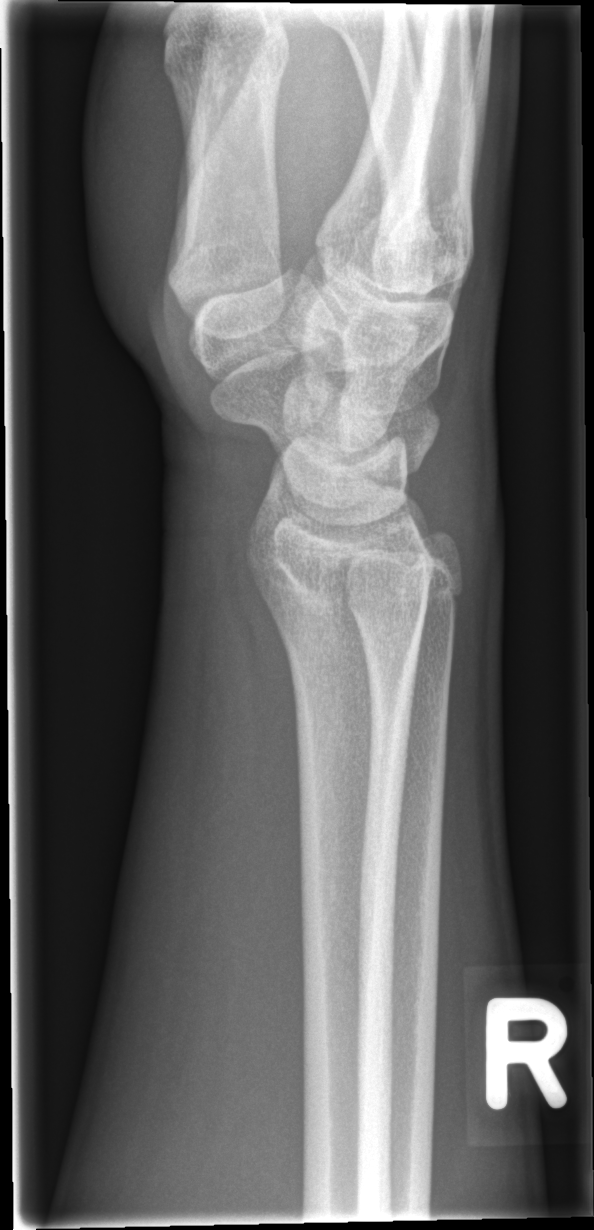
Lat projection · right wrist pediatric wrist radiograph · 17.5y M
Fracture: none labeled.